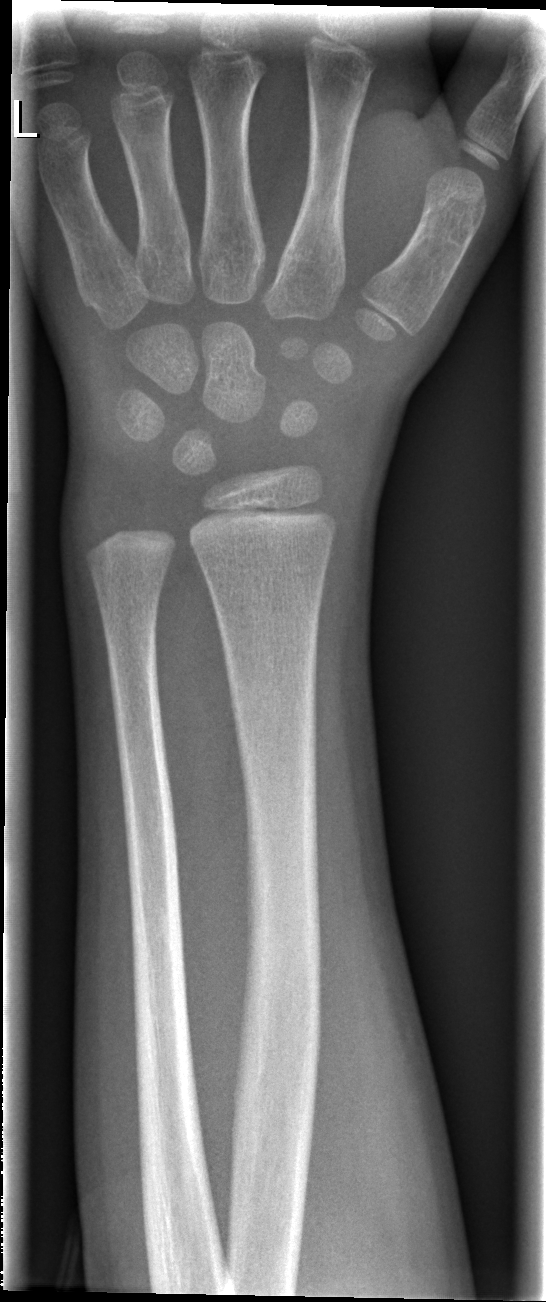
AP, Lt plain radiograph of the wrist, image width 78.6 mm.
Findings: No fracture bounding box.